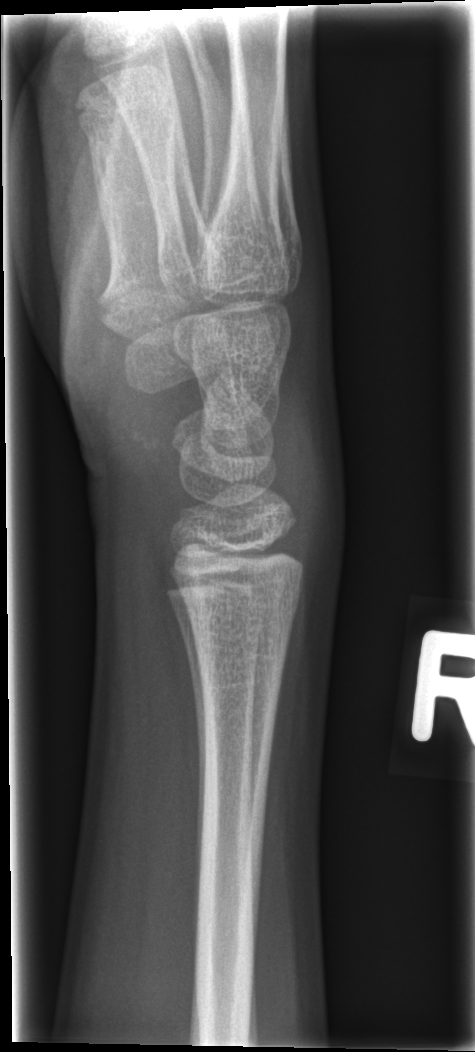 Lat view | right wrist plain film | age 11.3 y, male | presentation radiograph —
fracture: none labeled